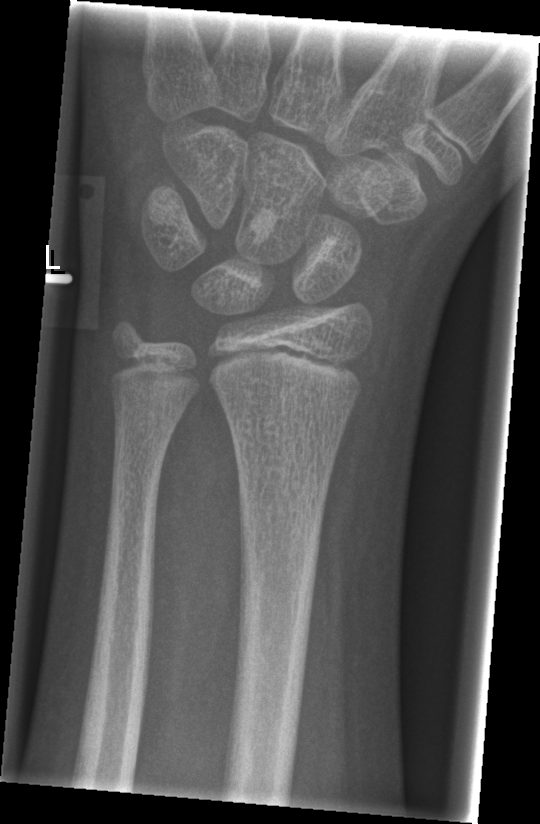 PA/AP projection | L wrist X-ray | male, 11.6 yo | 540 x 824 px:
{
  "fracture": "none labeled",
  "bonelesion": "1 @ 247 204 278 247"
}